Left wrist pediatric wrist radiograph · posteroanterior · Siemens · 593 x 1020 px — 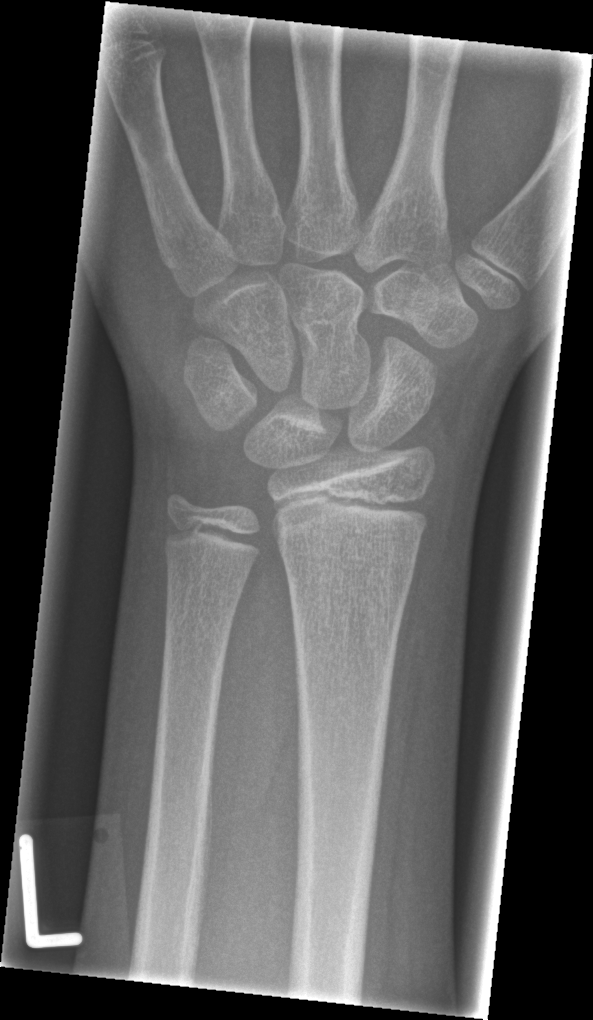

Fx: present but not clearly seen in this view.